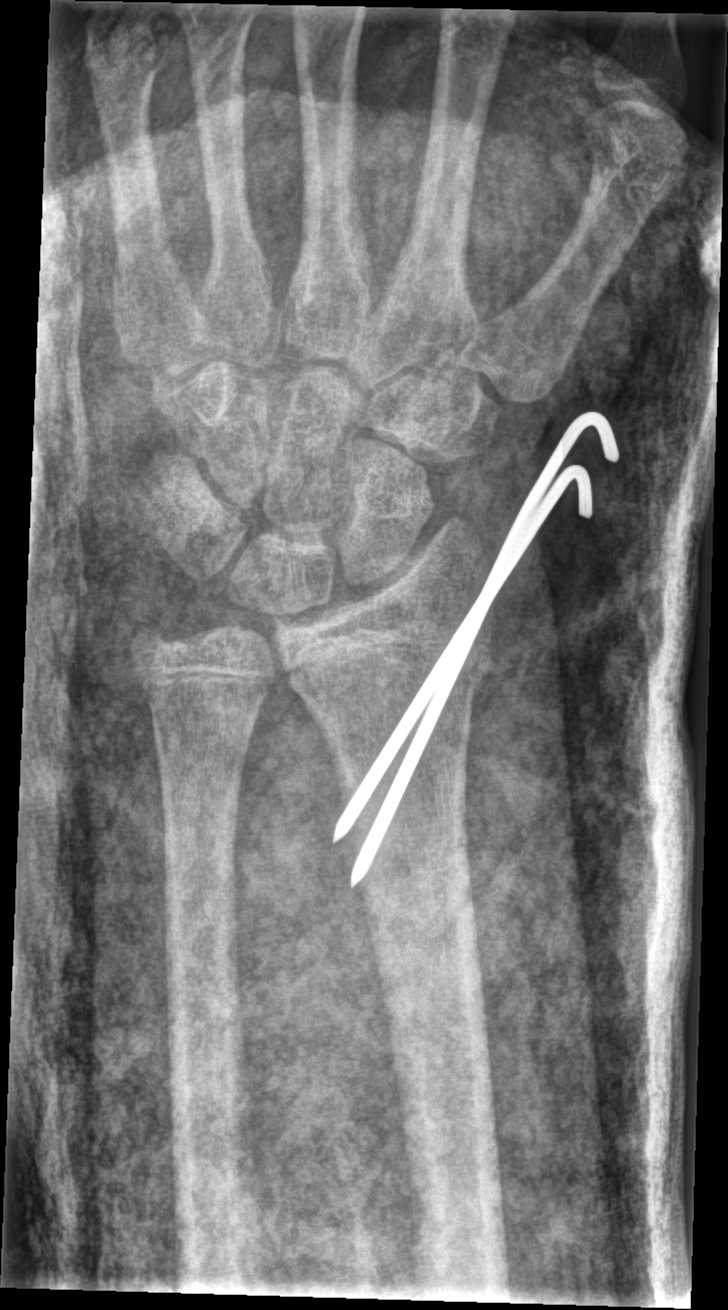 L wrist X-ray · frontal projection · cast in situ.
ao: 23r-M/3.1
fracture: 1 @ <290,637>-<498,725>
metal: <341,412>-<619,884>